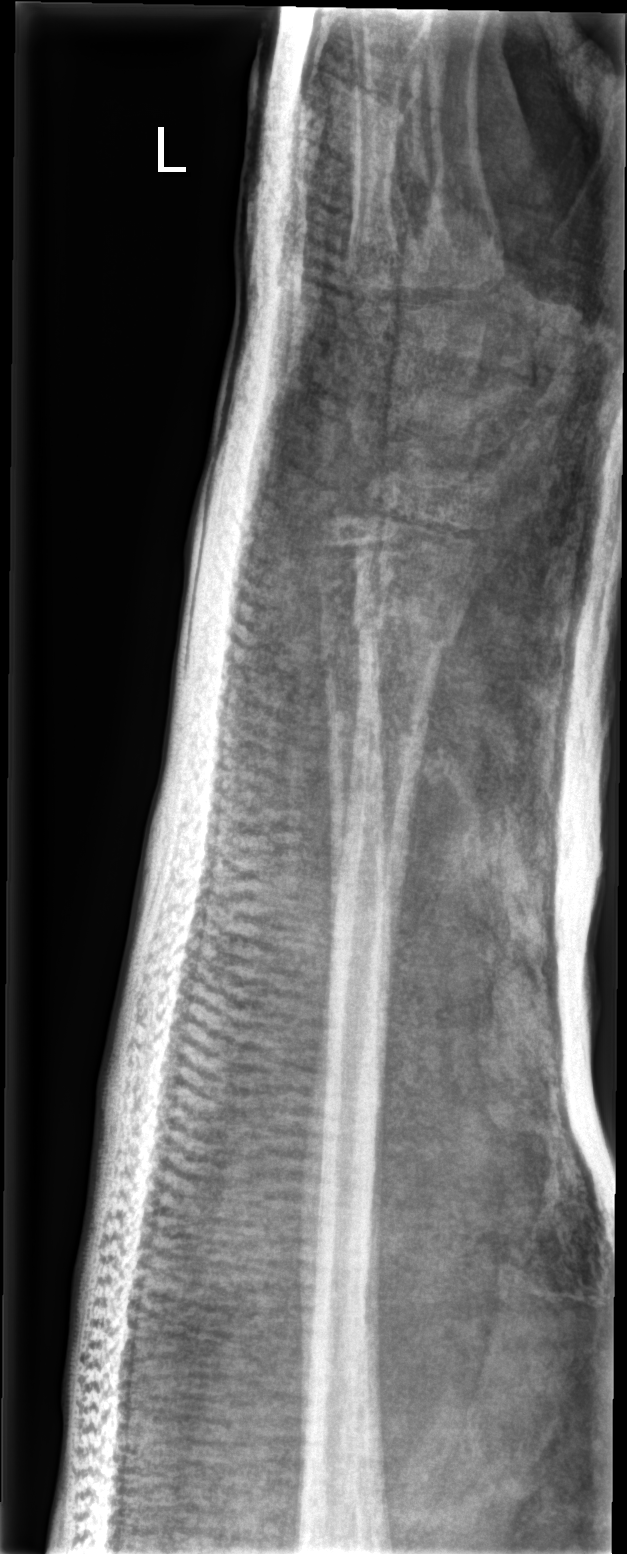 Left wrist XR · lat view · male, 10.4 yo · cast in situ:
Q: What is the AO/OTA classification?
A: AO/OTA classification: 23-M/3.1
Q: Fracture present?
A: Fracture: 346 599 460 662